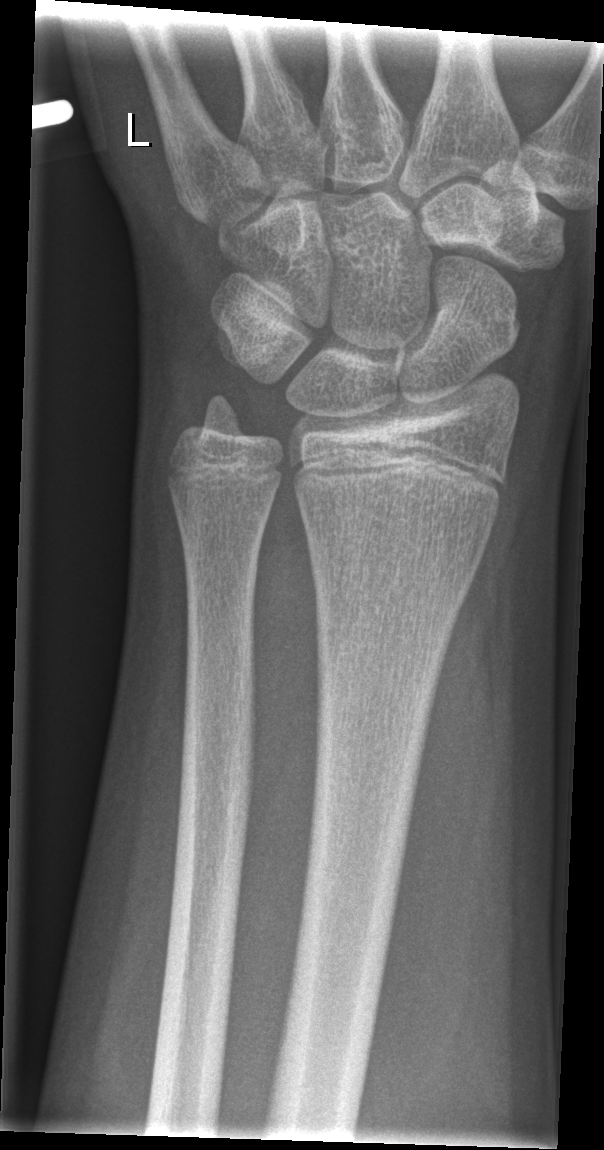 L wrist XR | AP projection | presentation radiograph.
FINDINGS — No fracture labeled.